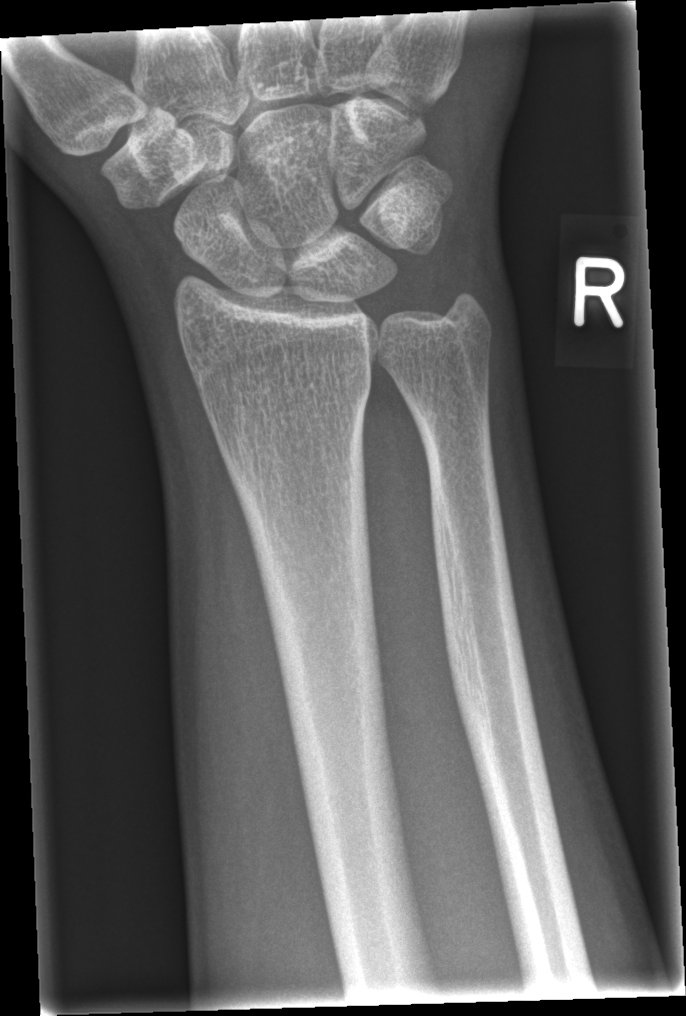 Right wrist X-ray | frontal projection | age 17.9 y, female | detector: Siemens:
FINDINGS: No fracture bounding box.